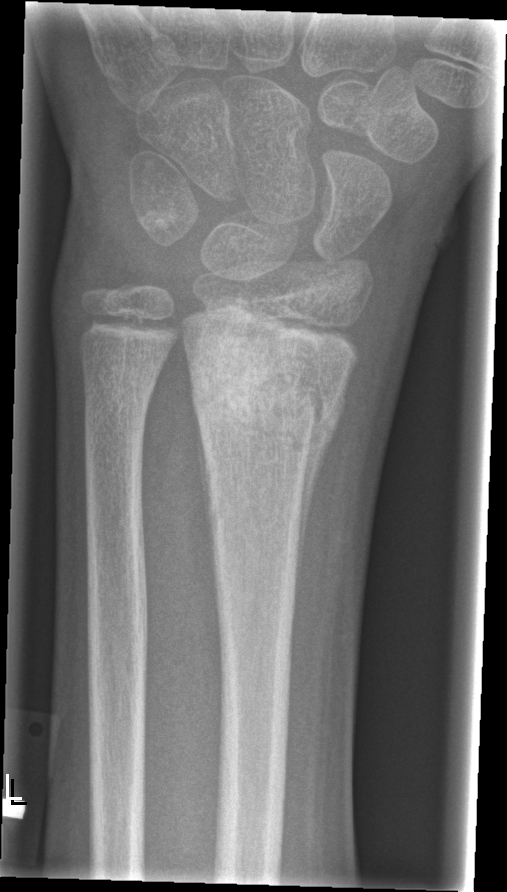
Left wrist X-ray; PA view; follow-up study —
FINDINGS — Fracture: (186, 324, 342, 458); (78, 363, 169, 417). Periosteal thickening — (286, 381, 346, 655), (193, 396, 217, 583). AO code 23r-M/3.1; 23u-M/2.1.